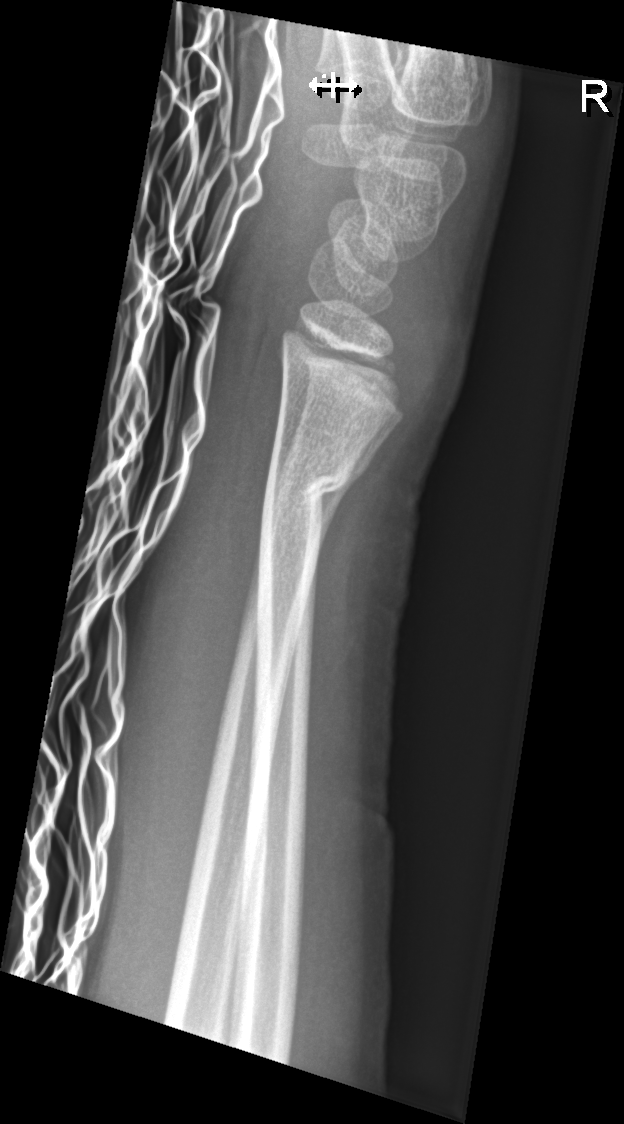
Lateral projection, right wrist XR, 9.3-year-old boy.
(coordinates are [x1, y1, x2, y2] in image pixels)
Q: Is there a fracture?
A: Bone fracture — [260, 457, 358, 528]